Right wrist pediatric wrist radiograph | frontal view | image 98.8 mm wide.

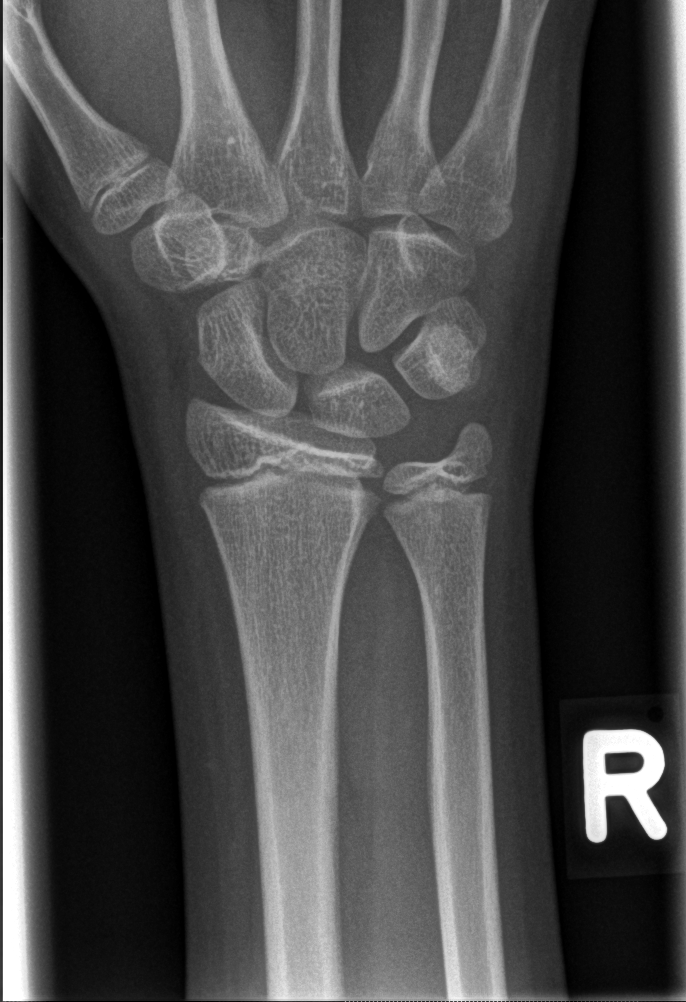

Fracture = none labeled